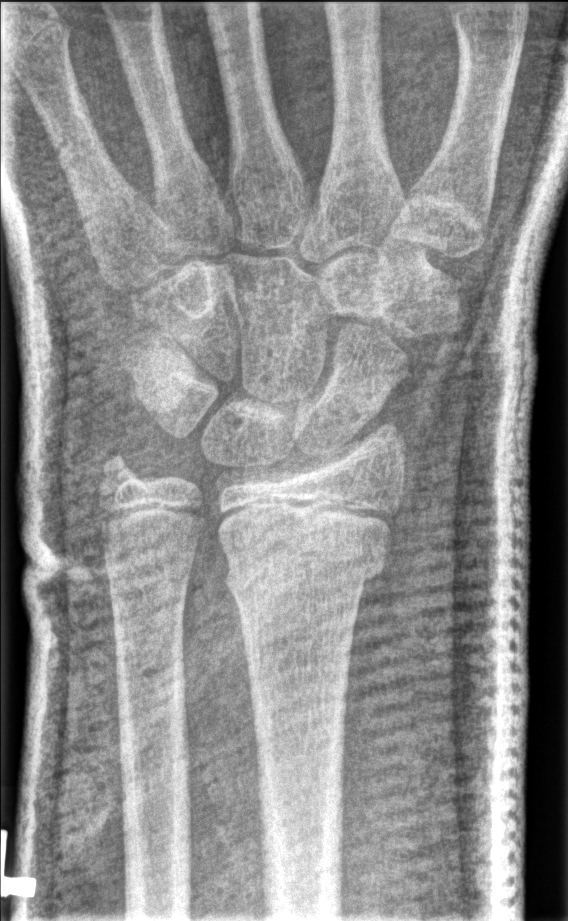 Posteroanterior view | L pediatric wrist radiograph | age 12.5 y, female | follow-up study | acquired on Siemens
(coordinates are [x1, y1, x2, y2] in image pixels)
Fx: 1 @ [222, 534, 390, 610]
AO code: 23r-M/2.1